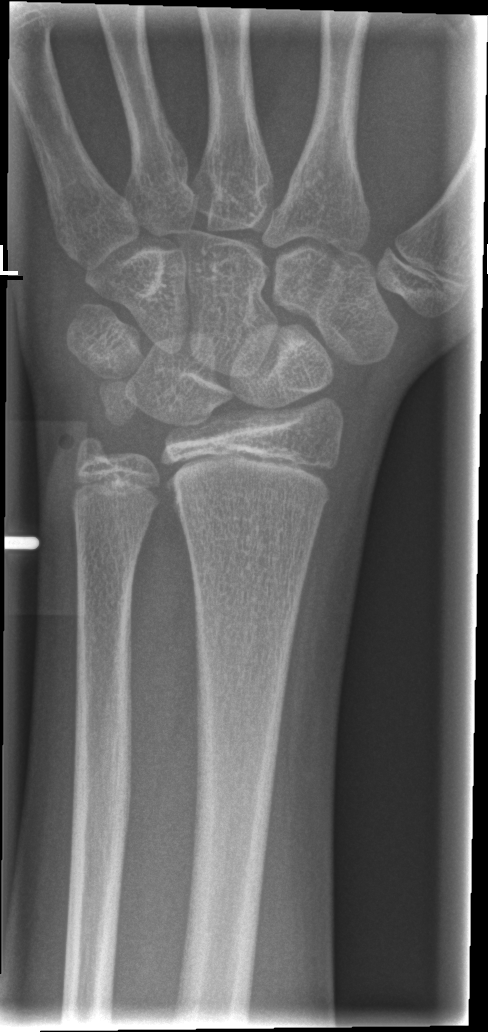 Frontal view, left wrist radiograph, 10.7y F.
No Fx annotated.